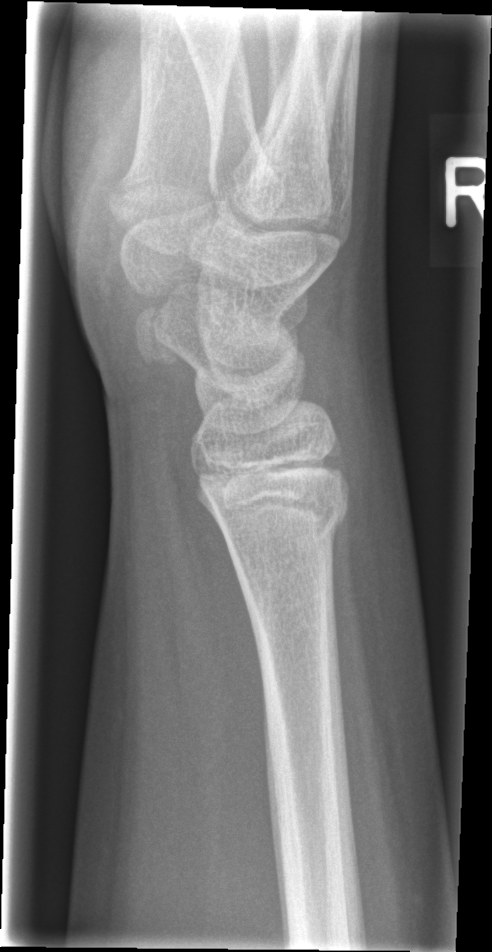 Lateral view | Rt wrist X-ray | age 11.1 y, male | image 70.8 mm wide —
Bounding boxes in image-pixel xyxy. Fracture identified at [216, 491, 351, 559].